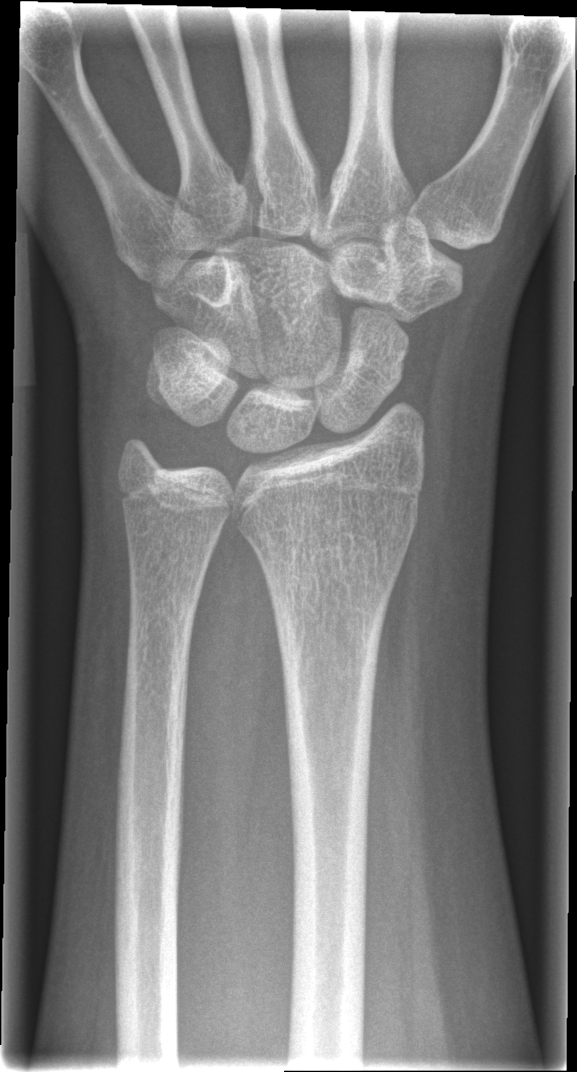
Left wrist X-ray; PA view; 17-year-old female; presentation radiograph
No fracture labeled.